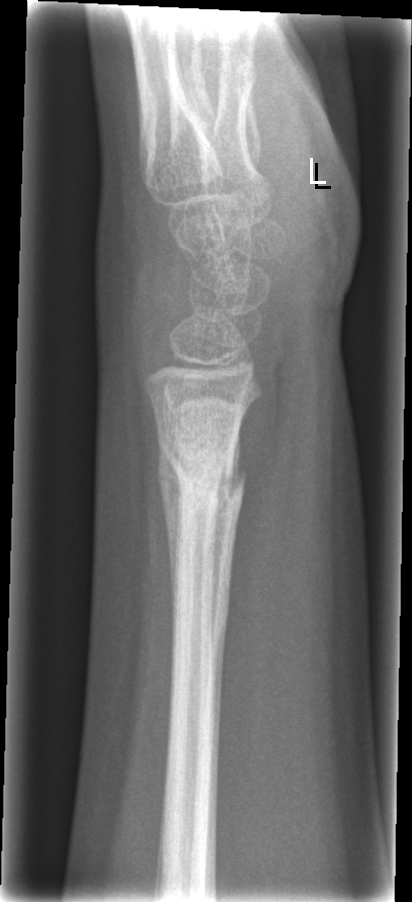 L pediatric wrist radiograph · lat projection · pediatric patient (female, age 6.7) · 412 by 902 pixels —
Findings: Periosteal new bone: (left=157, top=439, right=185, bottom=711). Fx identified at (left=153, top=425, right=247, bottom=527). Fracture classified AO/OTA 23r-M/3.1; 23u-M/2.1. Reduced bone mineral density.